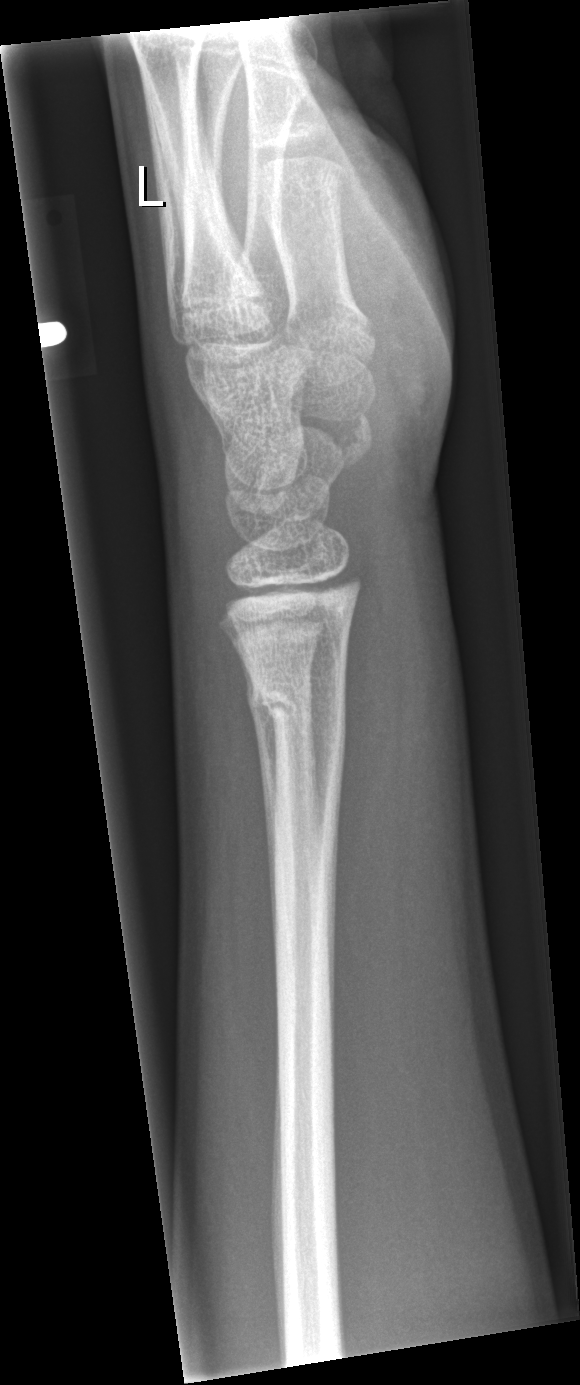
Left wrist X-ray; lateral view; image size 580x1385
Bone fracture identified at 242 671 349 764.
One pronator sign at 330 564 408 908.